Right wrist X-ray | PA projection | 8.2y F.

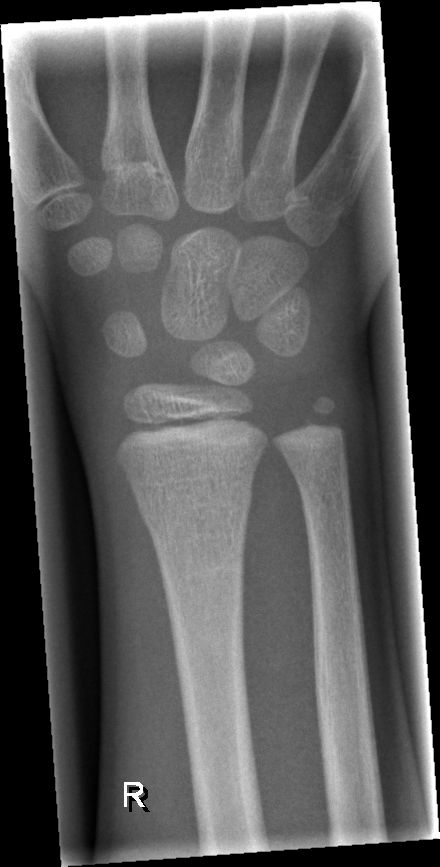

(boxes as x1,y1,x2,y2 (top-left / bottom-right, pixel units))
Q: Locate any fractures.
A: Fracture identified at [131, 476, 255, 535]